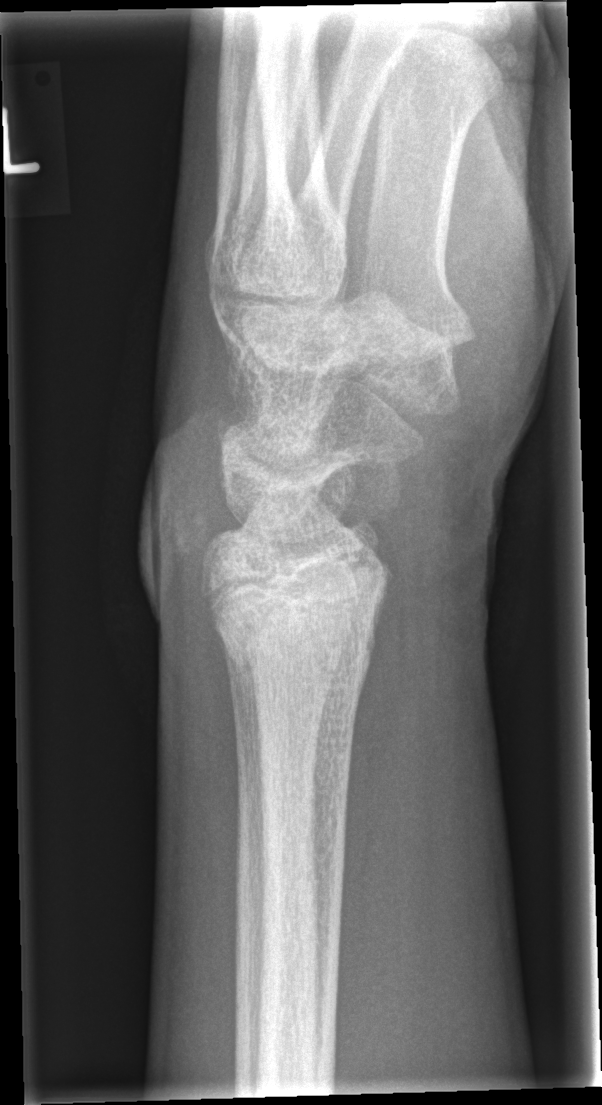

Lateral; left wrist XR; subsequent exam; image 86.7 mm wide; 602x1105
Osteopenia = present
AO/OTA = 23r-E/2.1
Fracture = 1 @ bbox(199, 559, 393, 674)